Lat; Lt wrist plain film; Siemens
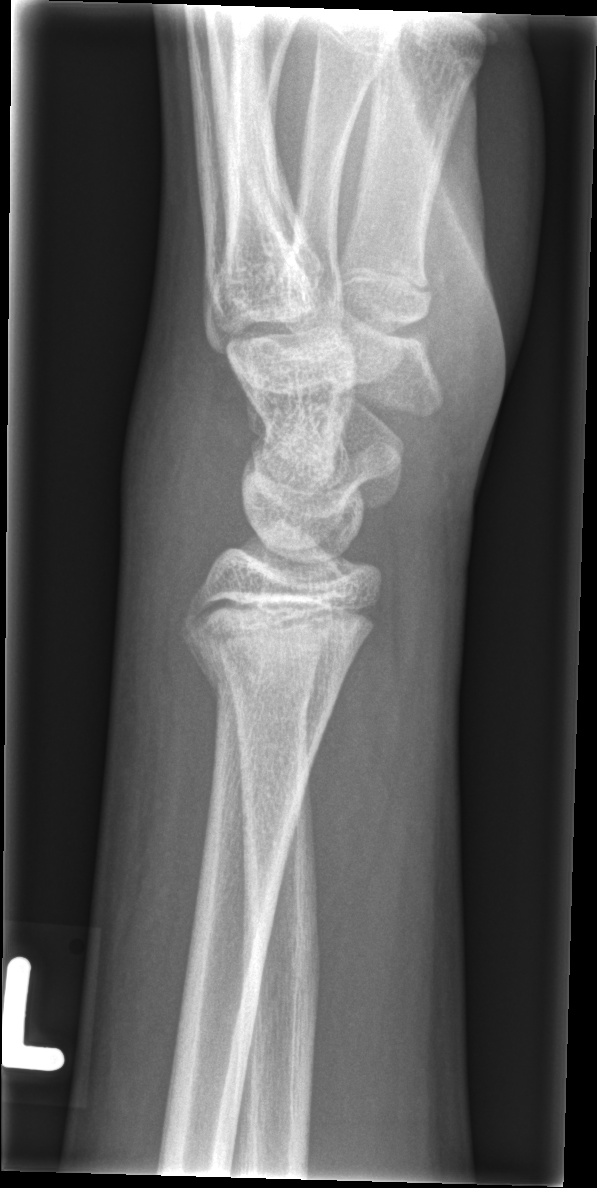 FINDINGS: One pronator sign at 305 607 398 952. Soft-tissue swelling identified at 120 338 250 605. One fracture at 189 640 352 722.